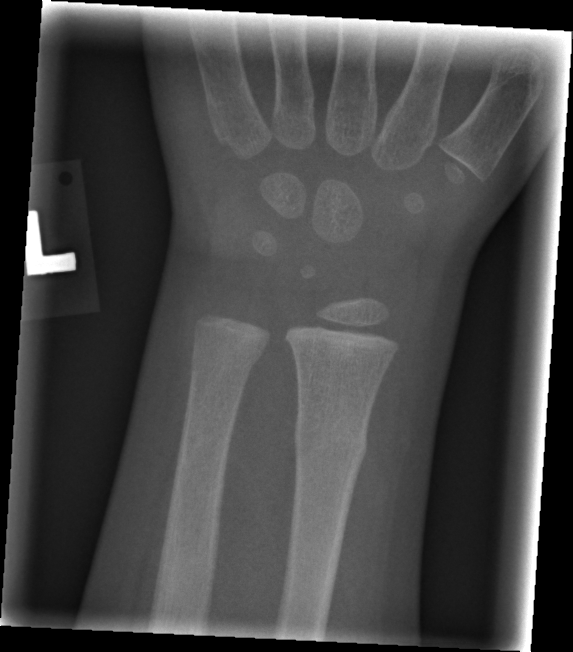 AP projection | left pediatric wrist radiograph.
- Fx identified at (left=289, top=417, right=372, bottom=475), (left=187, top=334, right=267, bottom=388).